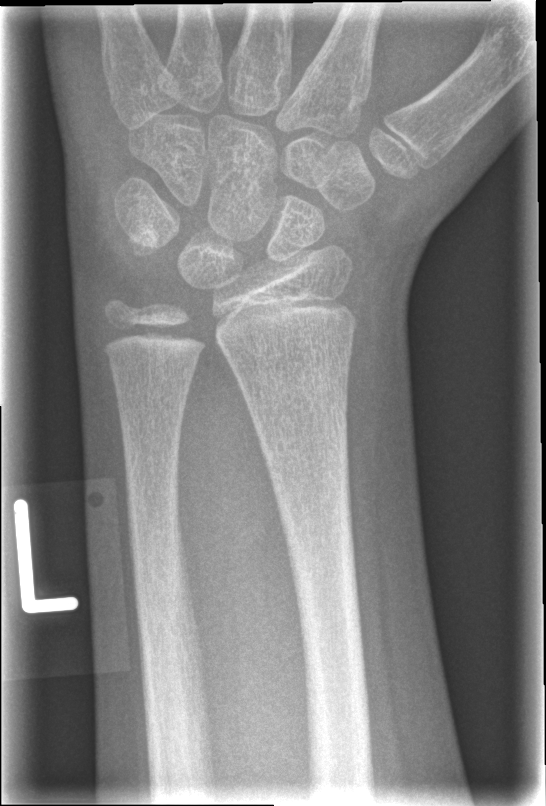

Left wrist plain film; AP view; pediatric patient (female, age 9)
No Fx annotated.